Lat · left wrist plain film · 9.8-year-old girl · cast in situ —

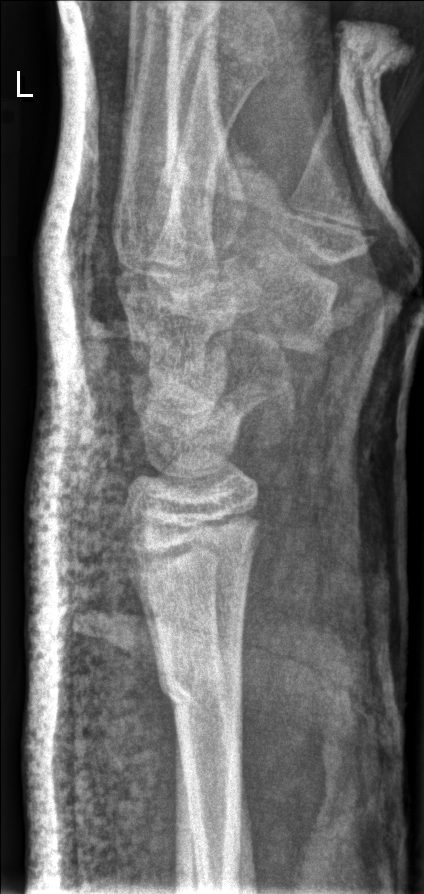
Bone fracture: 156,666,246,730. AO code 23r-M/2.1; 23u-E/1.